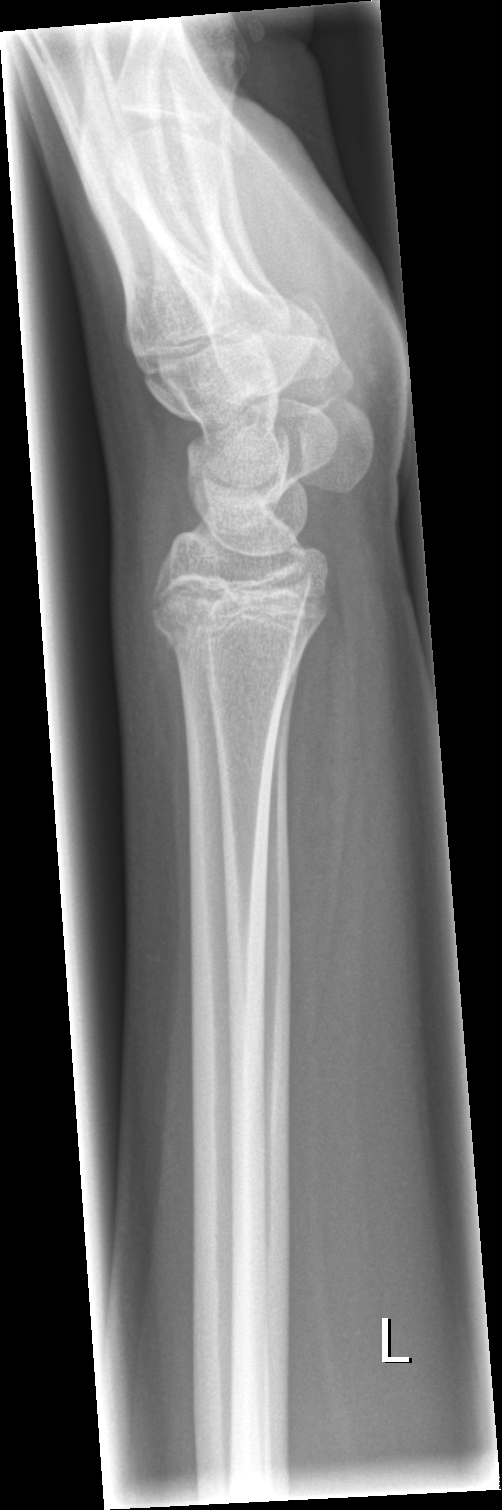
Lat projection; L plain radiograph of the wrist; female, 14.6 yo; presentation radiograph
(coordinates are [x1, y1, x2, y2] in image pixels)
Q: Pronator fat-pad sign?
A: Pronator sign identified at <286,590>-<348,972>
Q: Locate any fractures.
A: Fracture: <152,602>-<330,677>
Q: What is the AO/OTA classification?
A: AO/OTA classification: 23r-M/2.1